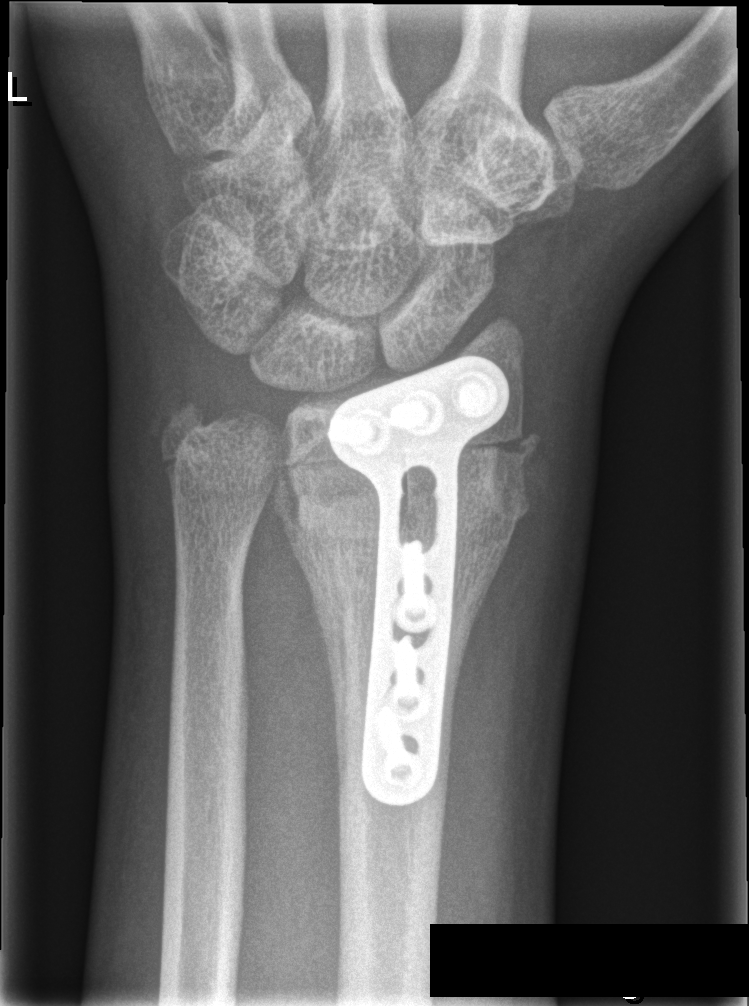 PA/AP; Lt wrist X-ray; Siemens
FINDINGS — (pixel coordinates, top-left origin, xyxy) Bone fracture: 274,428,536,549; 153,395,221,483. Hardware: 323,352,517,810.